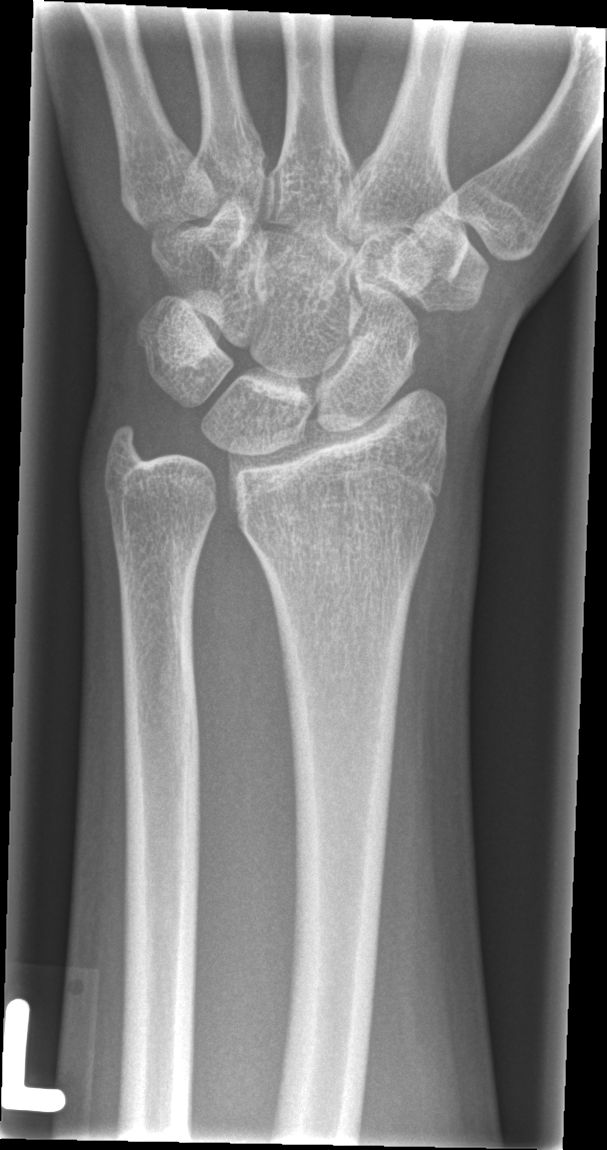

Left wrist X-ray; PA/AP; girl, 17.2 yo; acquired on Siemens
Fx: none labeled